Frontal projection · L wrist radiograph · pediatric patient (female, age 11.2). 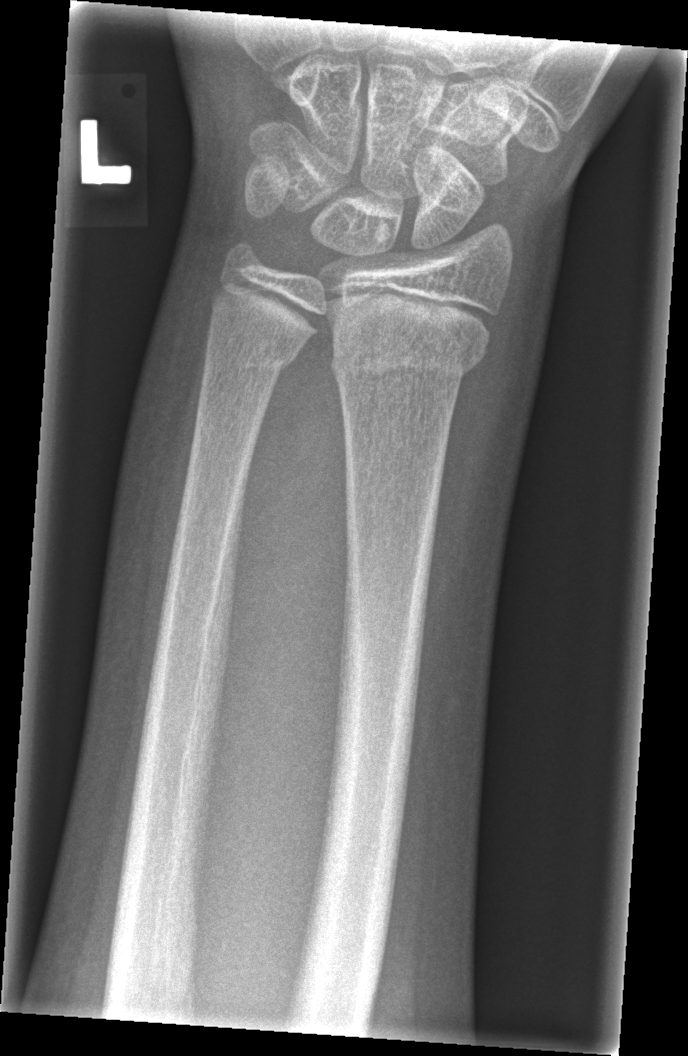
AO/OTA: 23-M/2.1
bone fracture: 326,330,489,390 | 199,332,301,386